Lateral projection · Rt wrist radiograph · 10.4-year-old female.
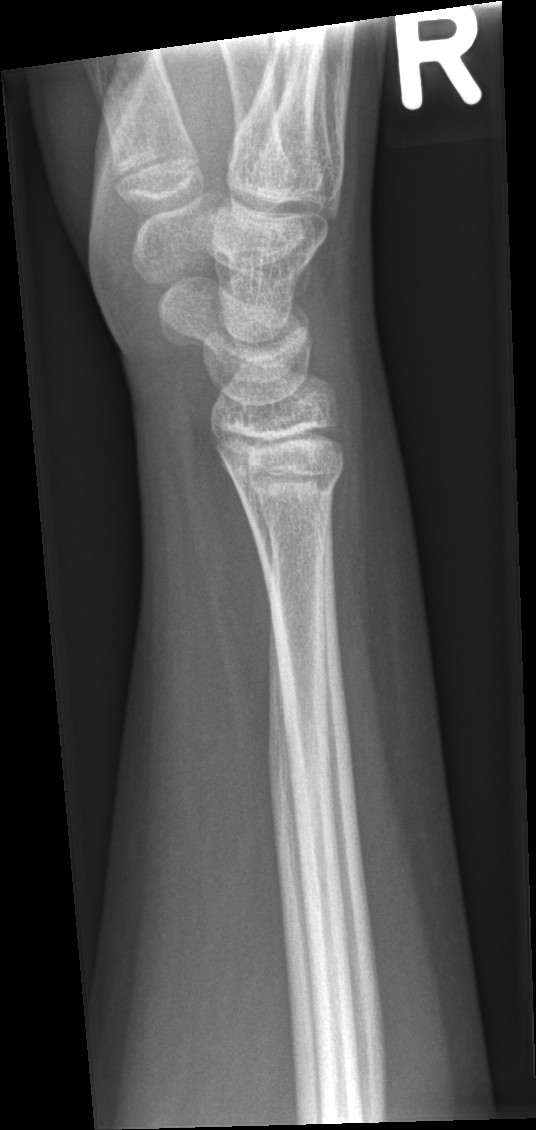
One Fx at [226, 452, 346, 515]. Fracture classified AO/OTA 23r-M/2.1.